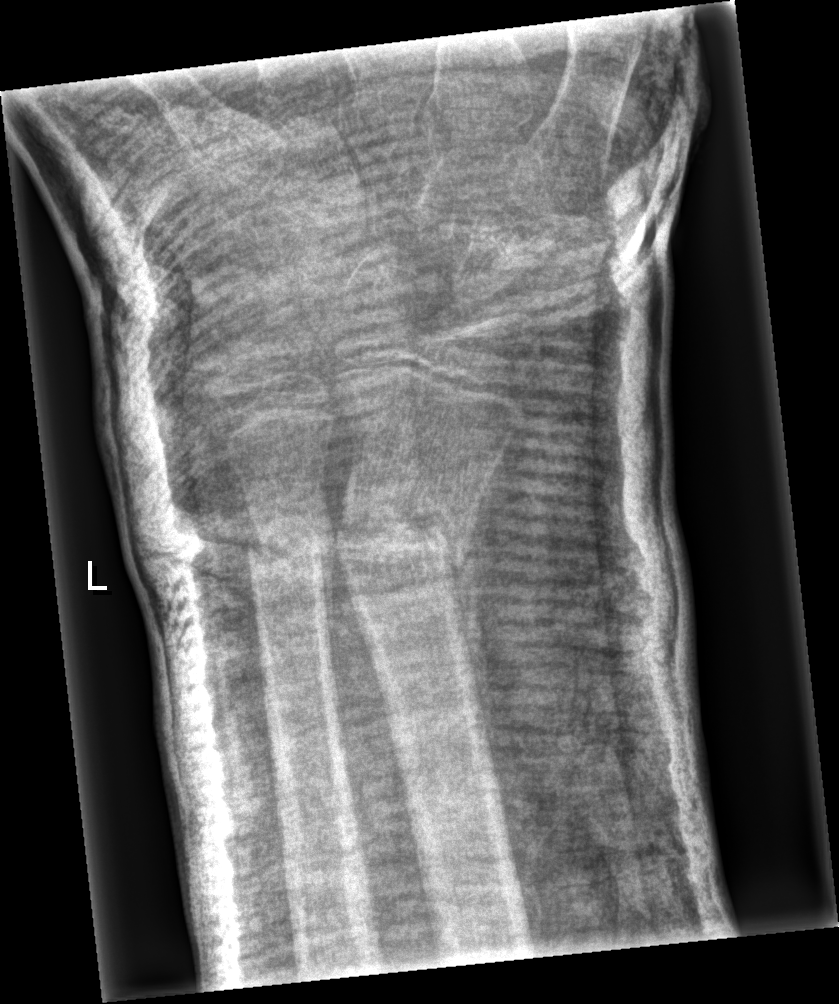 Frontal · left plain radiograph of the wrist · 839 by 1004 pixels —
AO/OTA classification: 23r-M/3.1; 23u-M/2.1; 23u-E/7. Bone fracture identified at bbox(335, 501, 477, 597); bbox(240, 511, 332, 588).